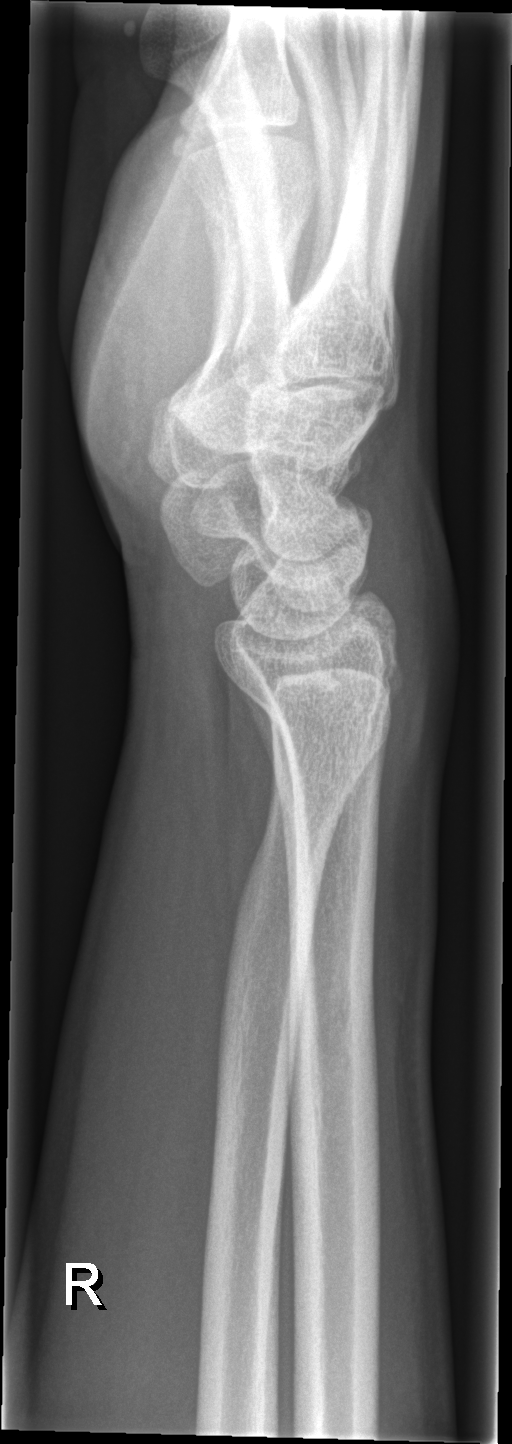

Lateral | Rt plain radiograph of the wrist | pediatric patient (male, age 17.5) | image size 512x1444.
No Fx annotated.